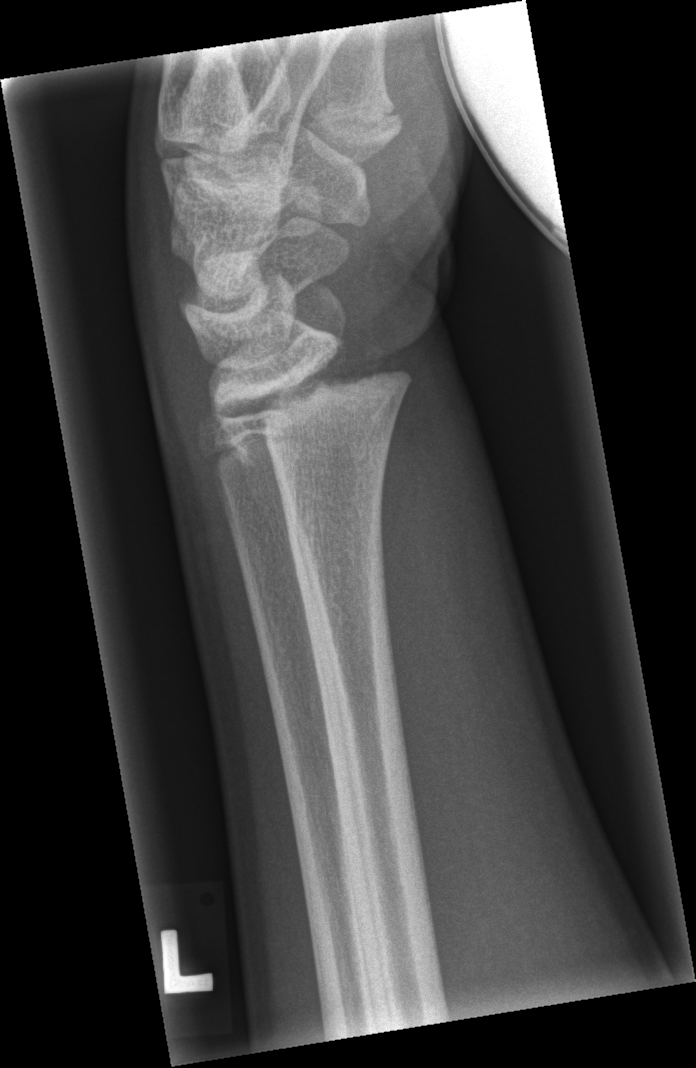
Lat view; Lt wrist X-ray; girl, 13.3 yo; presentation radiograph; Siemens; image width 100.2 mm:
Fx identified at [x1=211, y1=352, x2=412, y2=468]. AO code 23r-E/2.1; 23u-E/7.